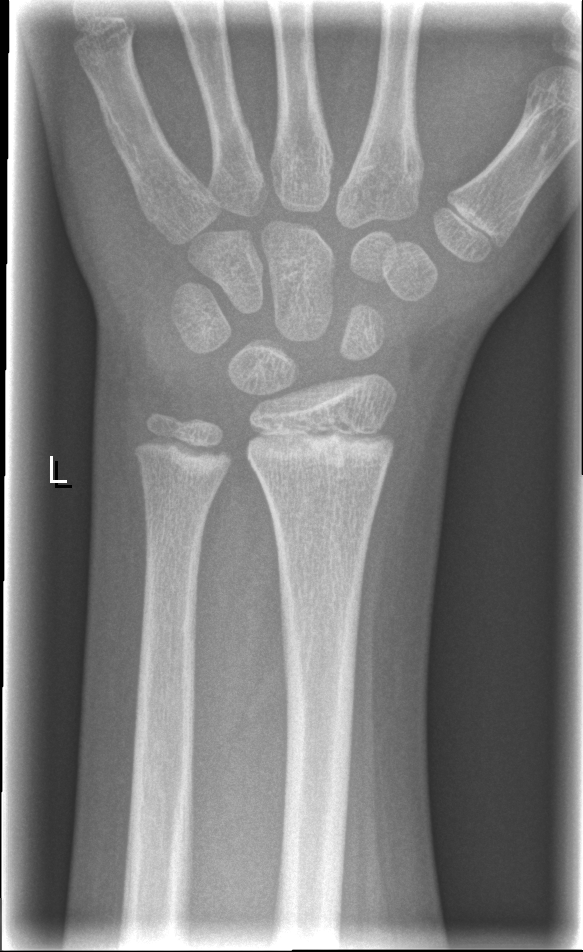
PA/AP projection; left wrist X-ray; acquired on Siemens; 583x952
  fracture: none labeled